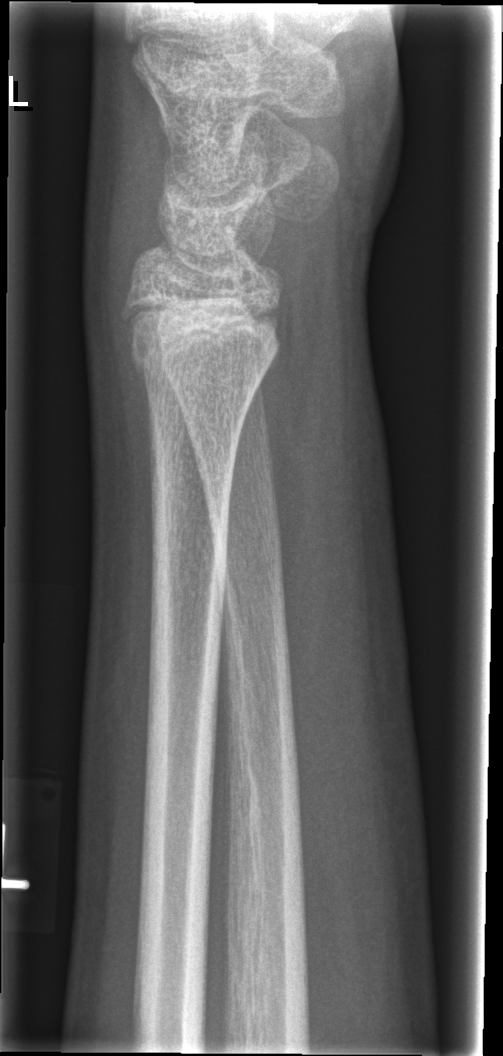
Lateral projection, L wrist XR, subsequent exam, Siemens, 72.4 mm image width.
Findings: (coordinates are [x1, y1, x2, y2] in image pixels) Fracture identified at [116, 289, 287, 371].